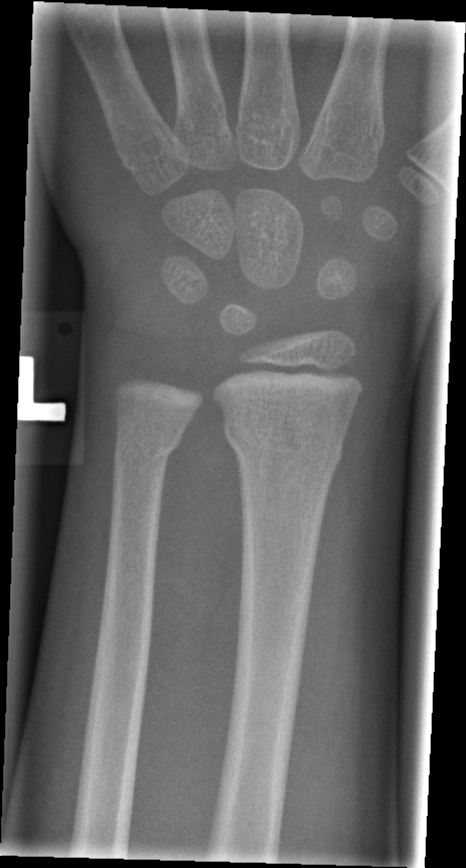
Left wrist XR · PA/AP projection · Siemens · image size 466x868 —
bone fracture = 2 @ [221, 412, 346, 472] [112, 428, 185, 474]
AO code = 23-M/2.1